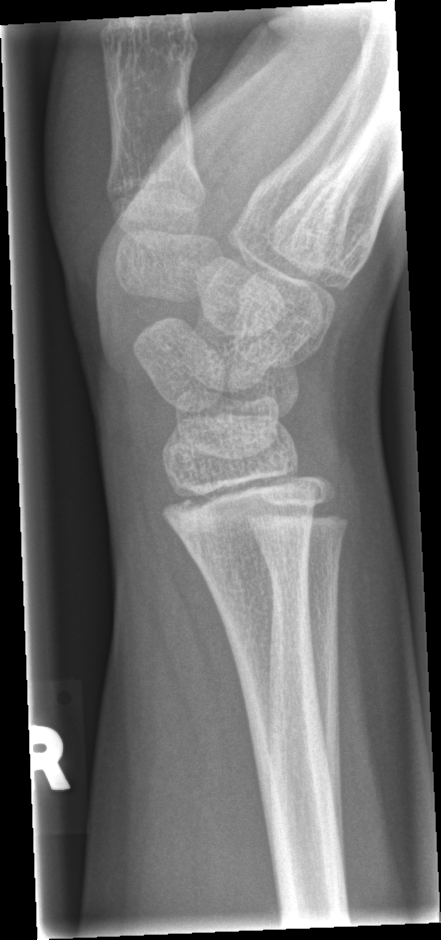

Lat projection | right wrist XR | pediatric patient (male, age 9.7) —
No fracture labeled.